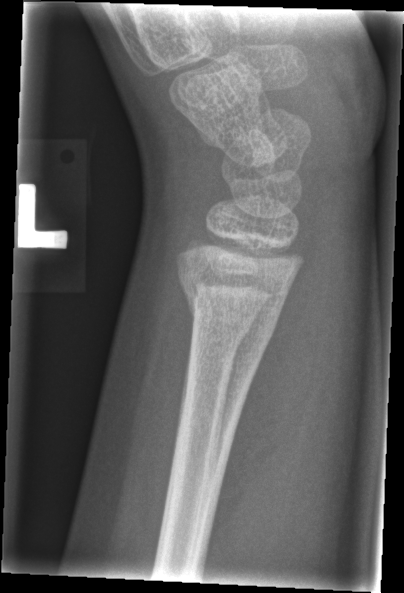
Lateral view, L wrist XR, 7.6-year-old female, presentation radiograph, detector: Siemens —
pronator quadratus fat-pad sign = (left=209, top=205, right=337, bottom=536)
AO classification = 23r-M/2.1
bone fracture = (left=173, top=271, right=284, bottom=356)